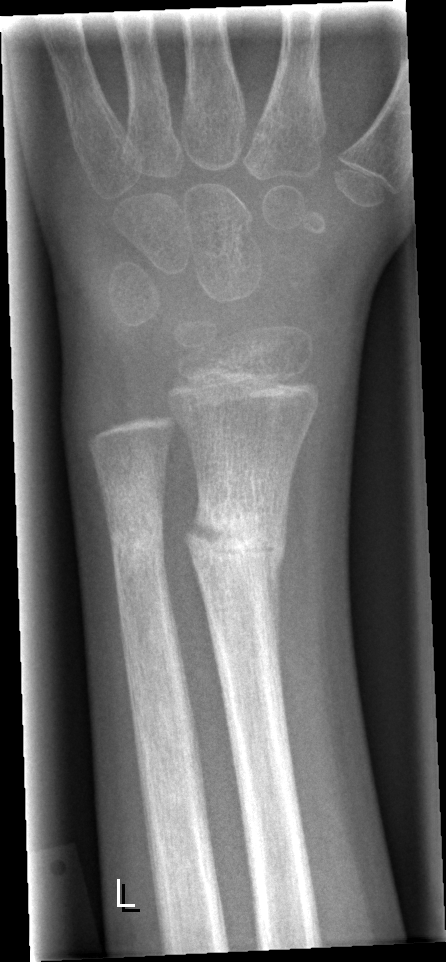
L wrist plain film; PA/AP view; age 7.7 y, male; follow-up.
Pixel coordinates, top-left origin, xyxy. AO code 23-M/3.1. One periosteal new bone at 263,543,285,685. Reduced bone mineral density. Bone fractures — 181,502,294,573 | 99,526,176,567.